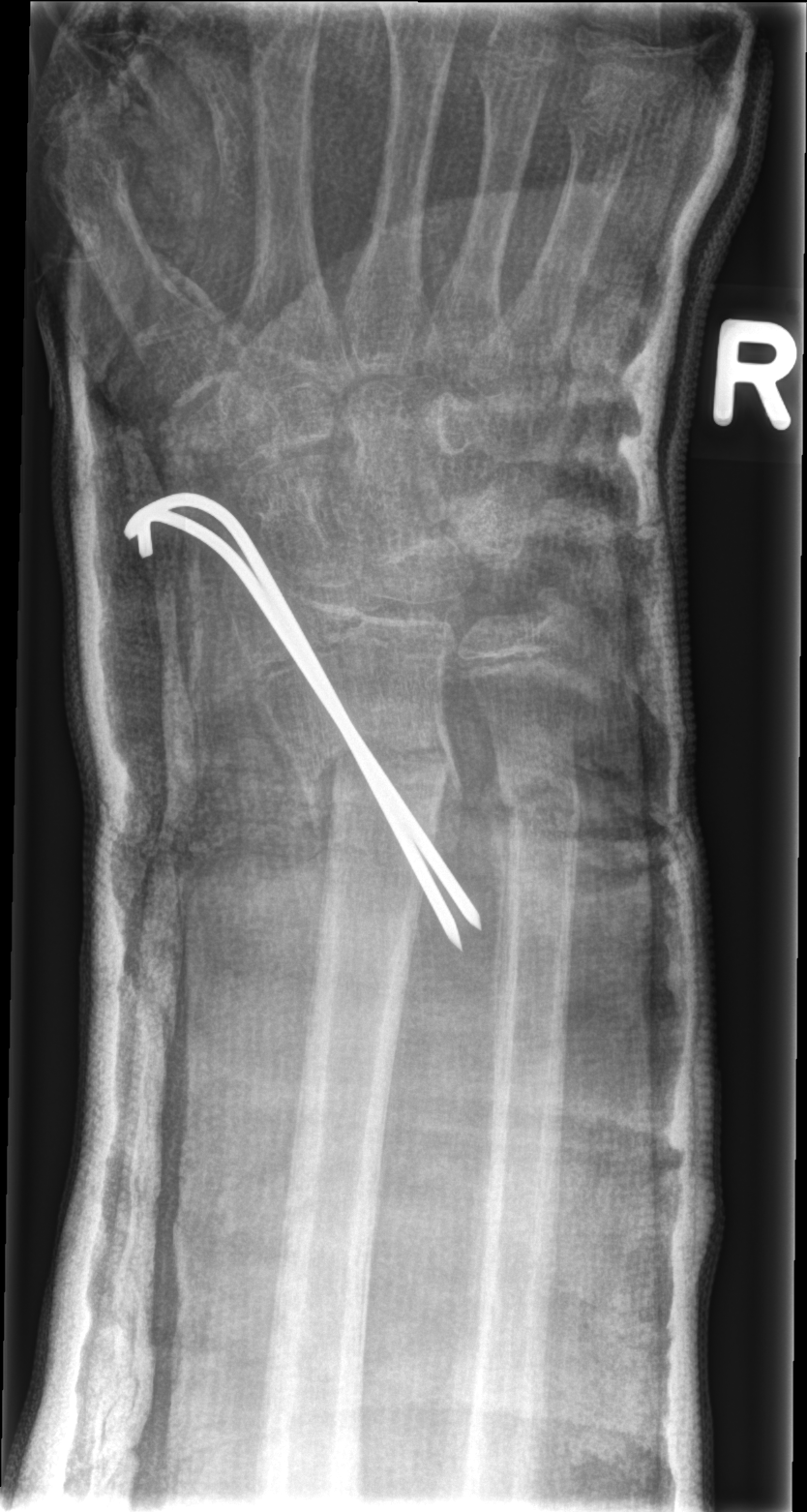
R plain radiograph of the wrist; AP projection; boy, 14.2 yo; follow-up study; imaged through cast —
• Pixel coordinates, top-left origin, xyxy.
• AO code 23-M/3.1; 23u-E/7.
• One metal at [x1=119, y1=487, x2=486, y2=956].
• Three Fx at [x1=280, y1=711, x2=466, y2=828]; [x1=496, y1=771, x2=585, y2=839]; [x1=526, y1=575, x2=594, y2=639].